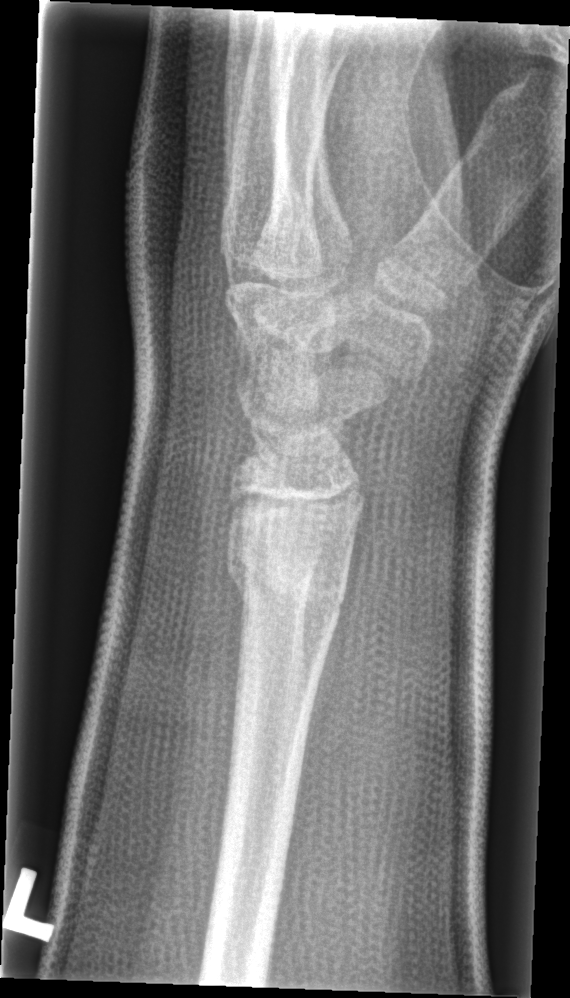
Lt plain radiograph of the wrist; lat projection; female, 10.8 yo; in cast
One Fx at (224, 531, 353, 630).